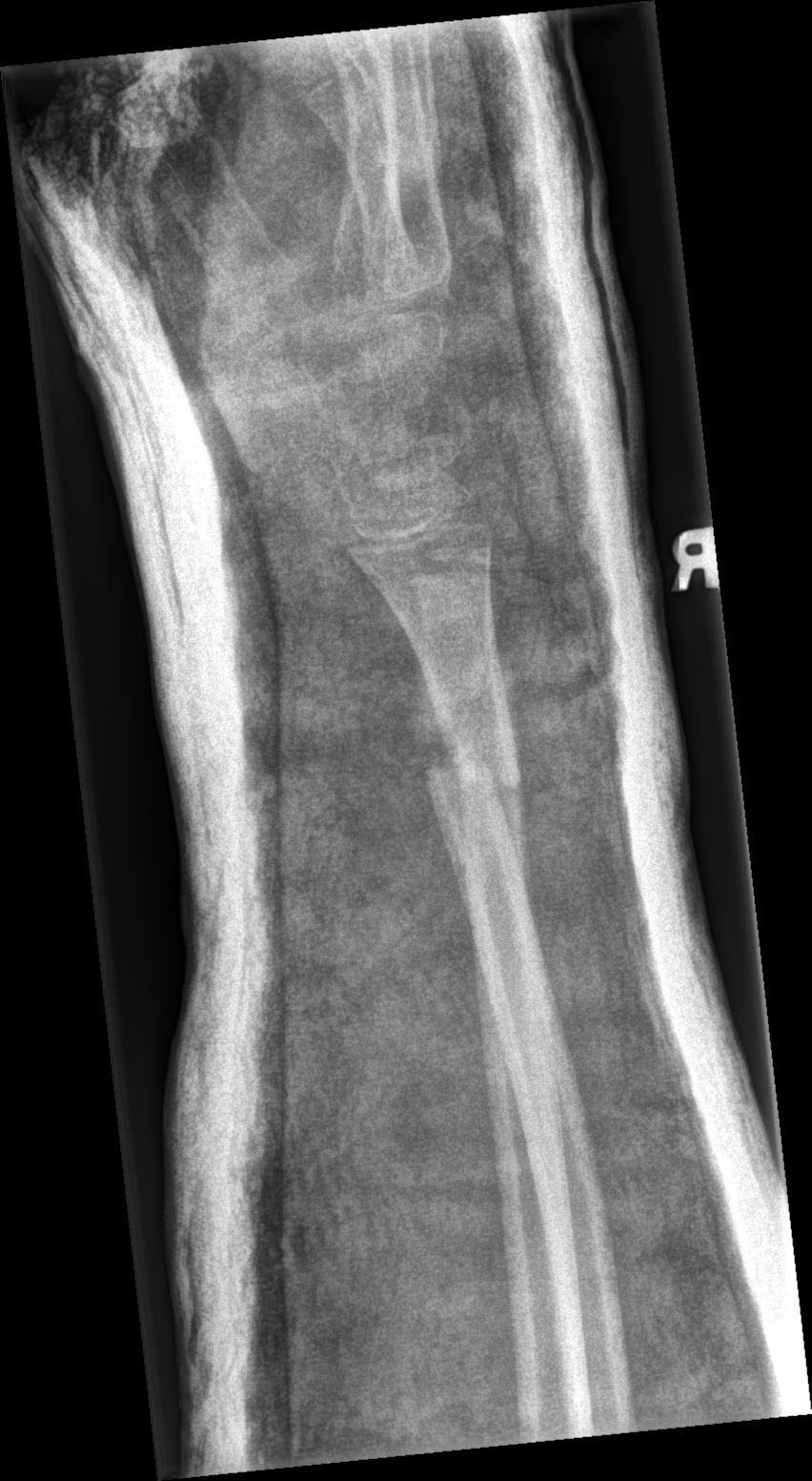 Lat view | R wrist XR | 10.7y M | image width 122.7 mm —
* AO/OTA classification: 23-M/3.1.
* Fracture — [x1=422, y1=729, x2=527, y2=823].